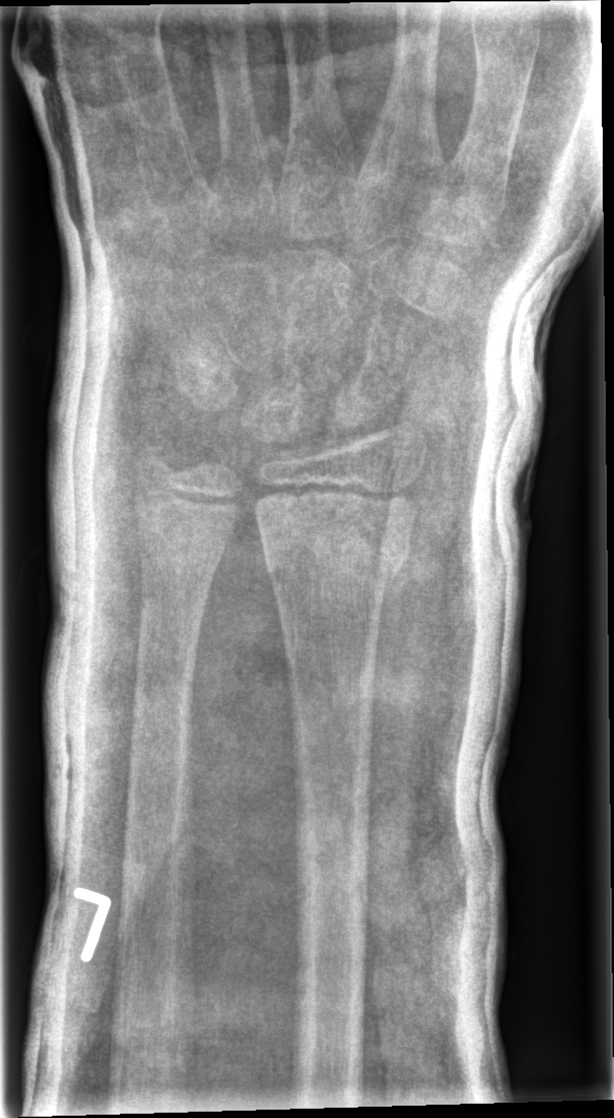

Posteroanterior view; L wrist XR.
• Fracture identified at 252 519 416 597; 128 436 189 498.